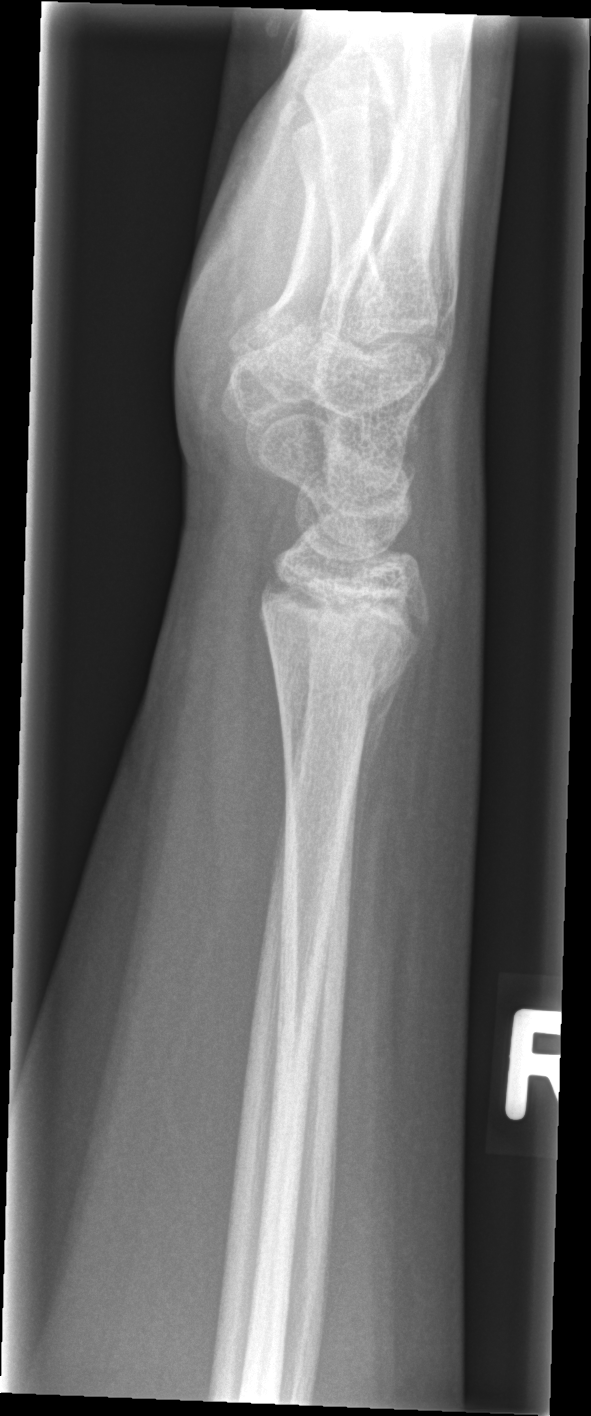 Right wrist XR; lat; pediatric patient (girl, age 12.3)
(pixel coordinates, top-left origin, xyxy)
AO classification = 23r-E/2.1; 23u-E/7
Bone fracture = (left=264, top=644, right=415, bottom=735)
Periosteal new bone = (left=347, top=667, right=406, bottom=954)
Osteopenia = present